Lat view; R wrist plain film; age 7.3 y, male; follow-up; cast present

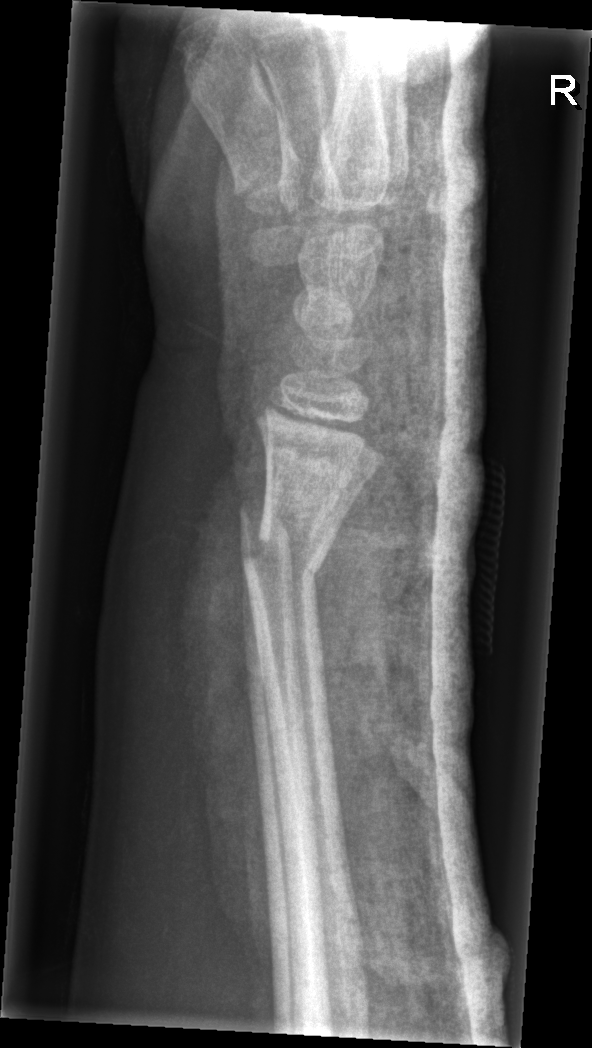 Pixel coordinates, top-left origin, xyxy. Fracture classified AO/OTA 23-M/3.1. Fx identified at bbox(235, 495, 333, 585).